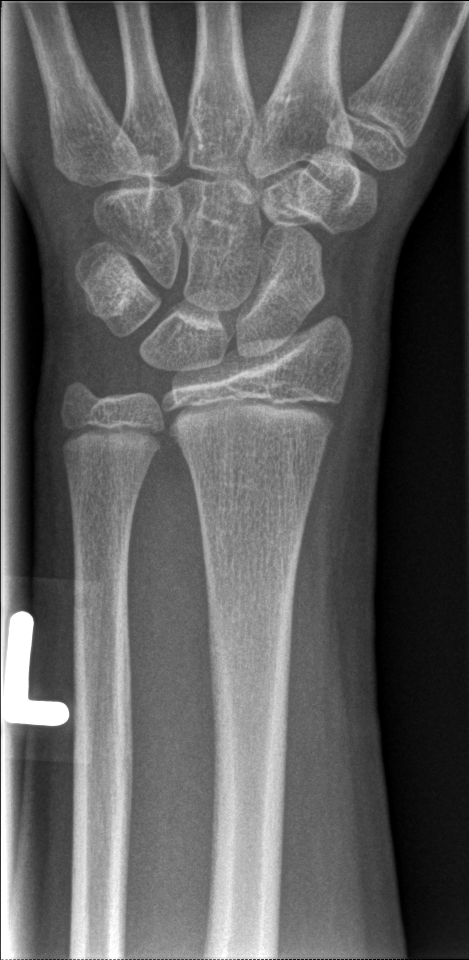 Left wrist plain film · PA/AP view · female, 10.1 yo · 469x960.
- No fracture bounding box.